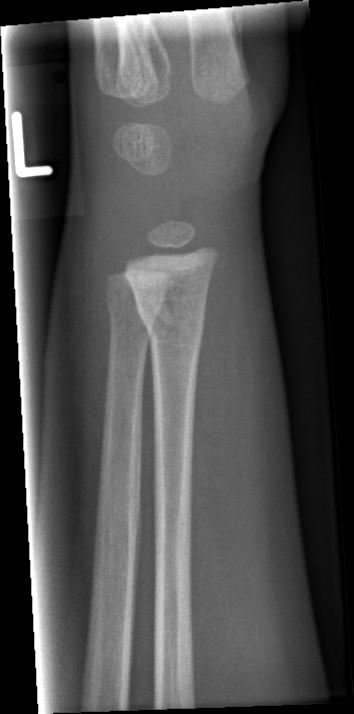
Lat projection | left wrist plain film | image size 354x714 —
Fracture — (left=133, top=290, right=208, bottom=351). Fracture classified AO/OTA 23-M/2.1.